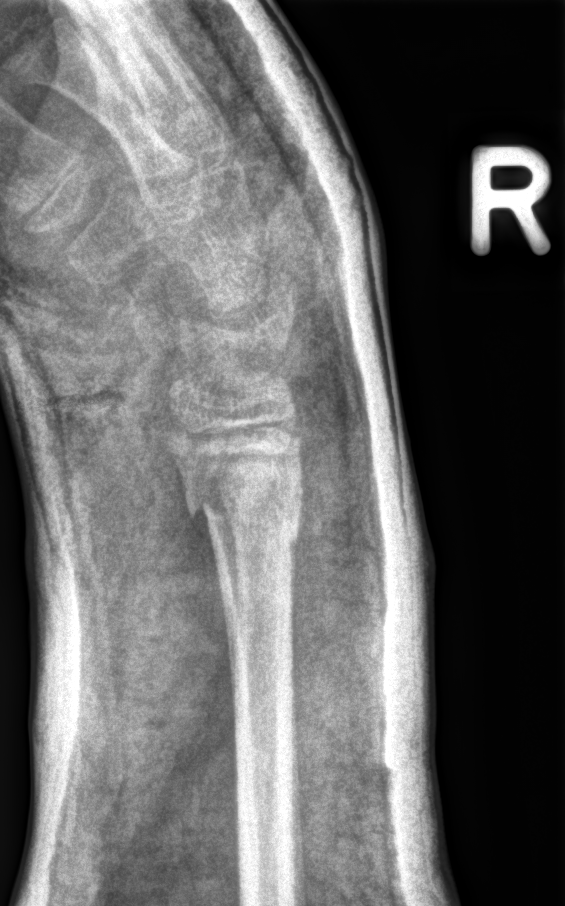
Lat · right pediatric wrist radiograph · follow-up:
Fracture classified AO/OTA 23r-M/3.1; 23u-E/7.
Fracture identified at (181, 477, 305, 547).